Lt plain radiograph of the wrist; lateral projection.

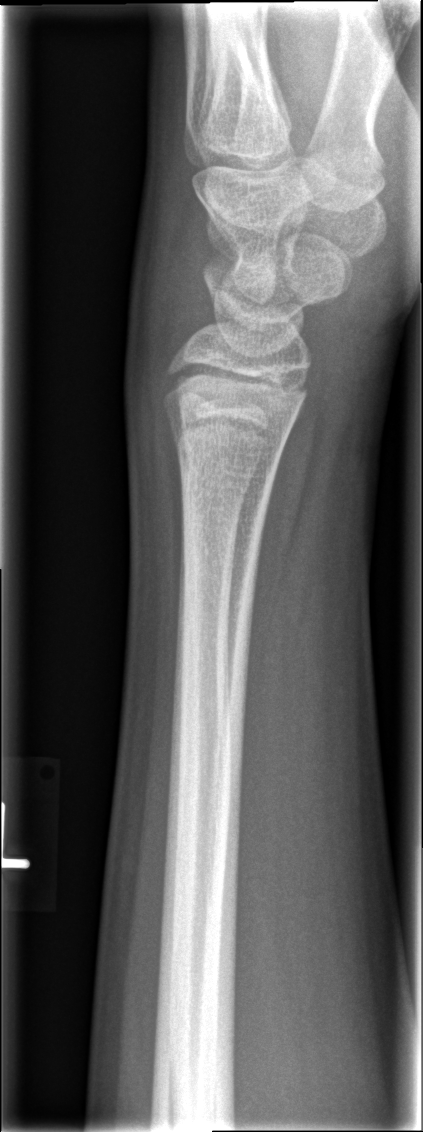 • No fracture bounding box.